Left wrist pediatric wrist radiograph, PA view, male, 13.1 yo, cast present, image 94.3 mm wide:
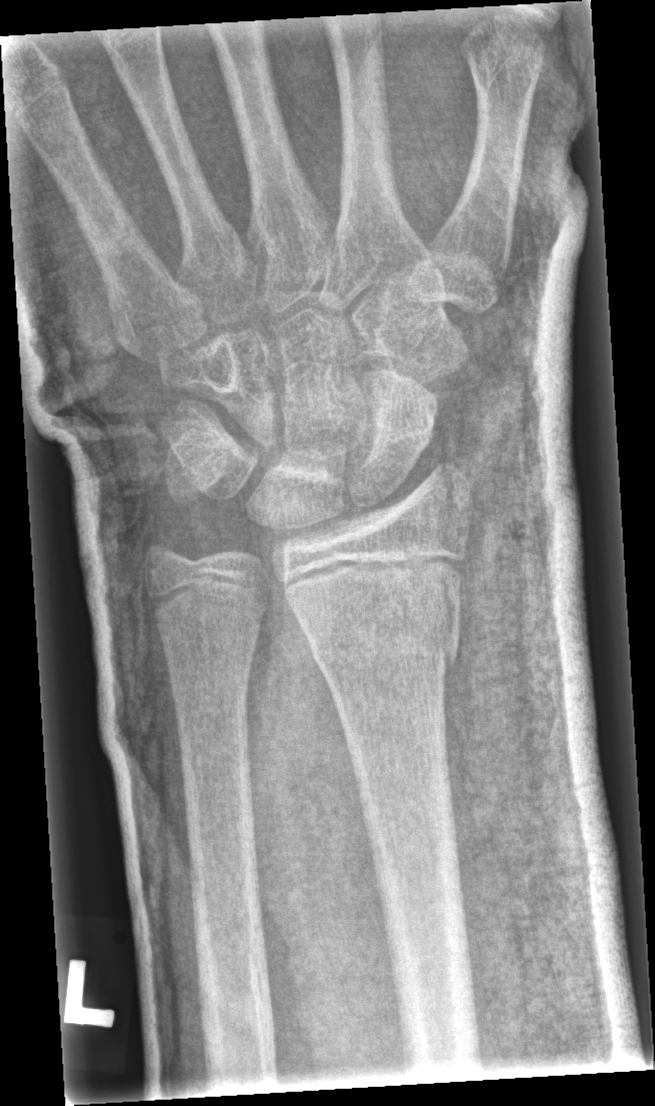
Fracture: 1 @ 304 603 468 685
AO code: 23r-M/3.1; 23u-E/7